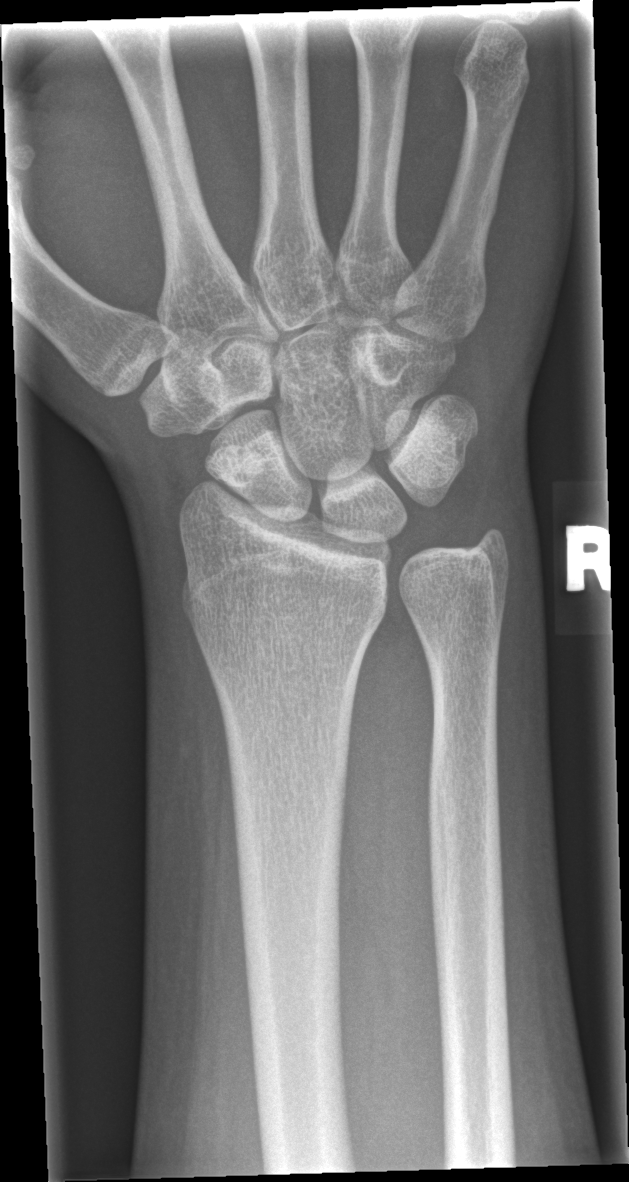
Right wrist pediatric wrist radiograph · PA/AP · 16.7y F · initial study:
FINDINGS — Fx: none.